AP view · left pediatric wrist radiograph · 11.1y F.

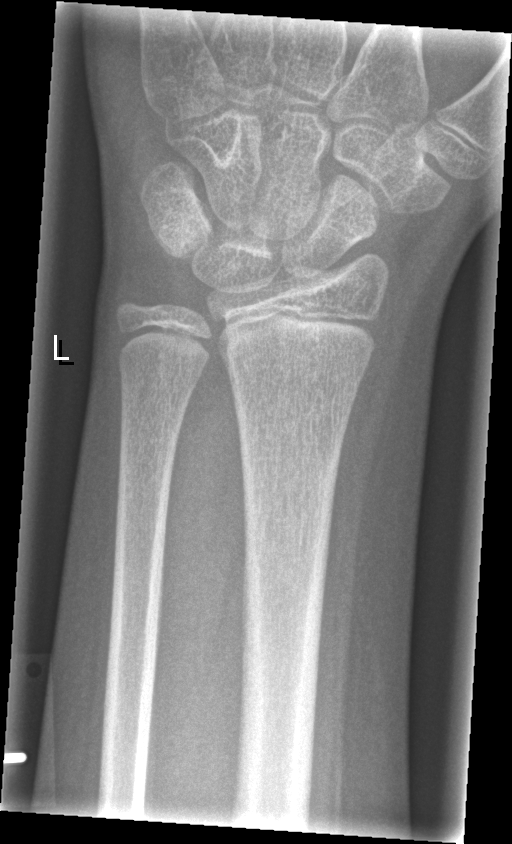
Fx — (224, 344, 368, 402).